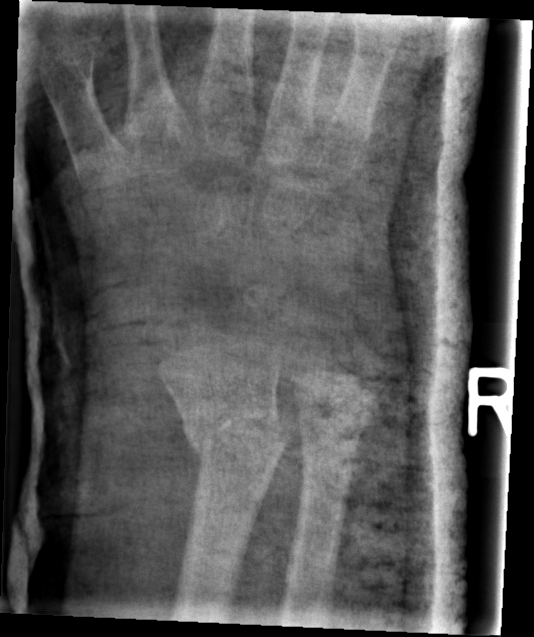 AP; R wrist X-ray; image size 534x637
Findings: Fracture: [184, 401, 291, 471]. AO/OTA classification: 23r-M/3.1.